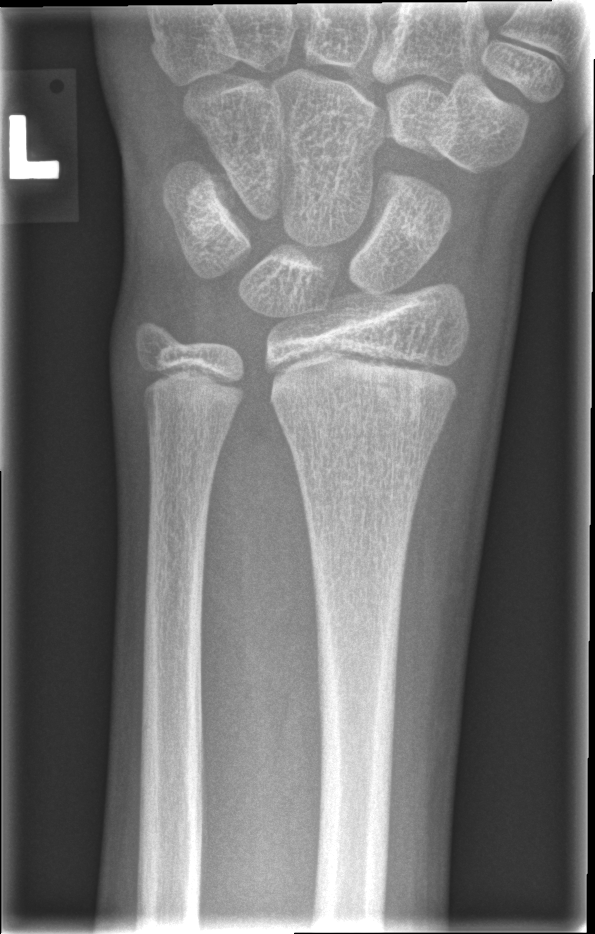 Left wrist X-ray, posteroanterior view, 13.5-year-old boy, presentation radiograph, image width 85.7 mm
AO/OTA classification: 23r-M/2.1. Fracture: present but not clearly seen in this view.